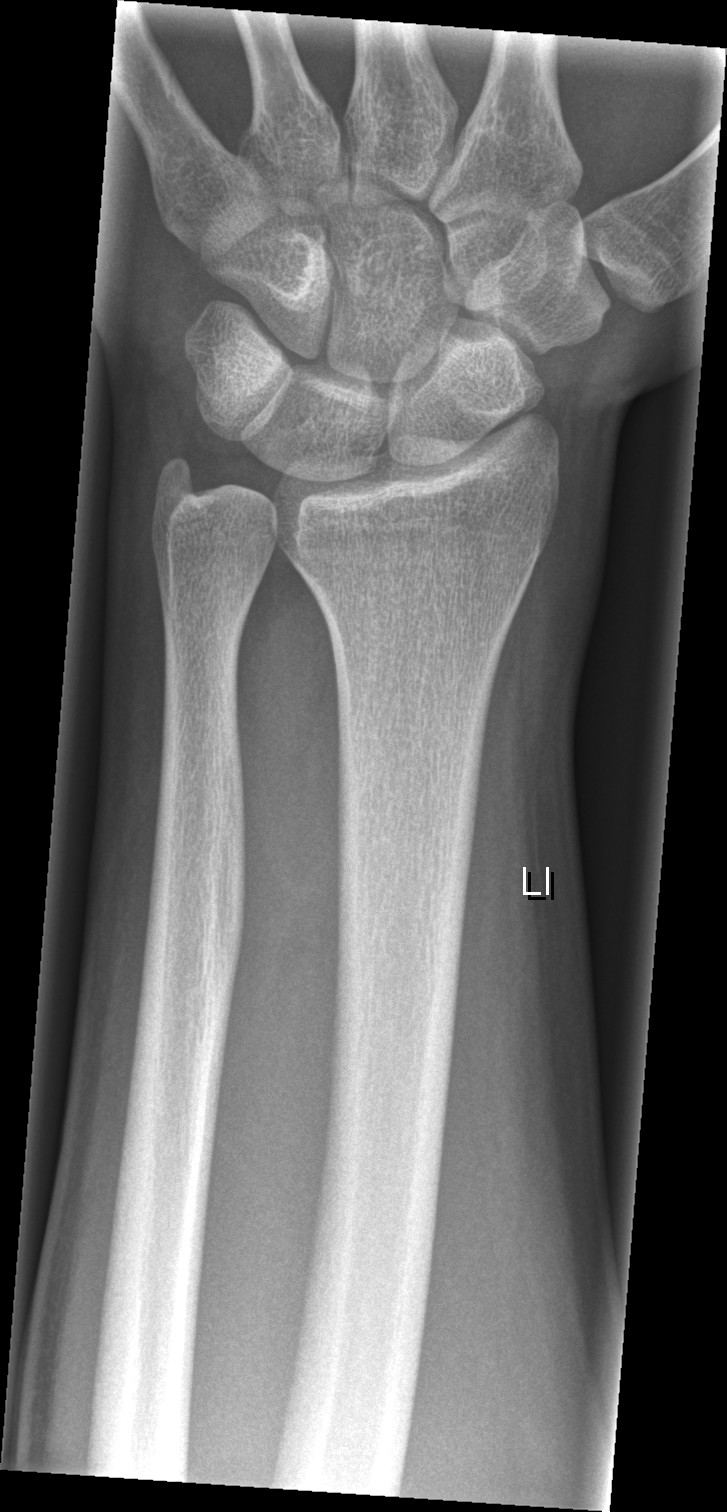
Frontal; L plain radiograph of the wrist; presentation radiograph; detector: Siemens:
Fx: none labeled